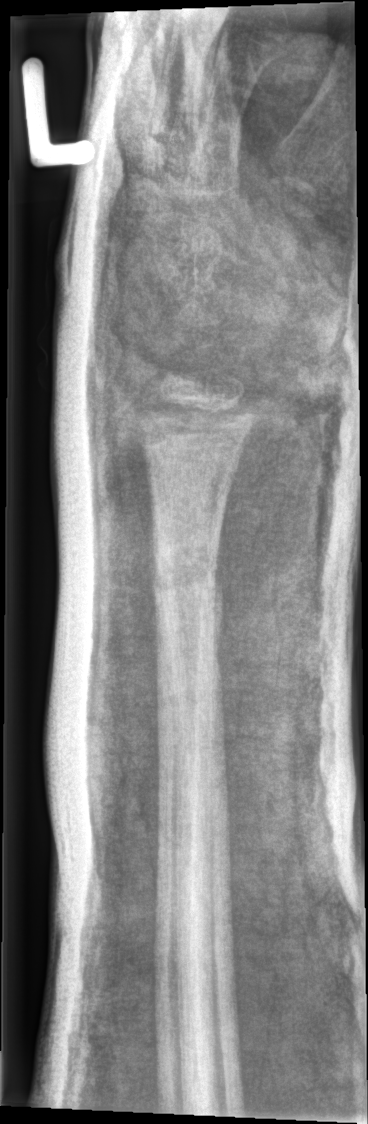
Lateral | left wrist radiograph | follow-up study | 368 x 1124 px.
One Fx at (left=146, top=548, right=229, bottom=613).